Lat, R wrist radiograph, pediatric patient (girl, age 16.1), Siemens —

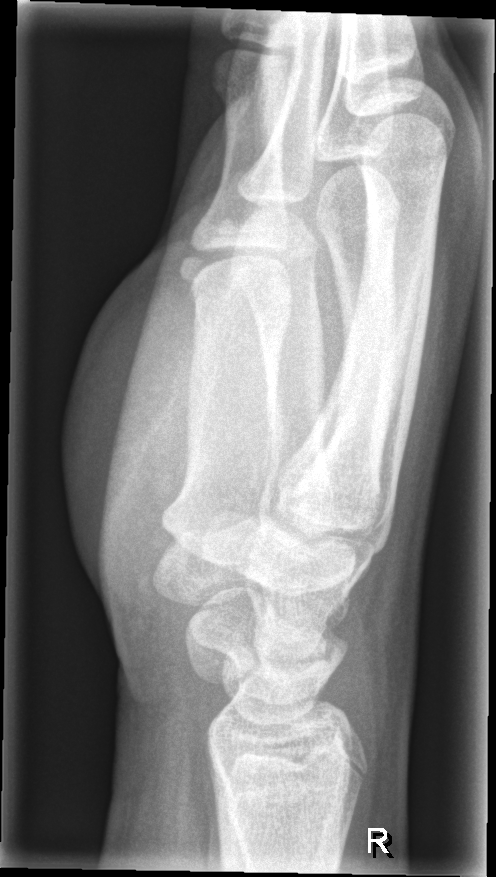 Q: Is there a fracture?
A: No fracture labeled